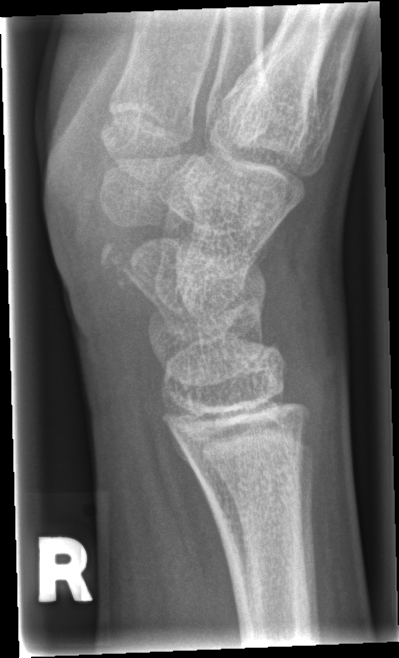

Right wrist pediatric wrist radiograph; lat; 12.2-year-old male; acquired on Siemens:
FINDINGS: No fracture bounding box.